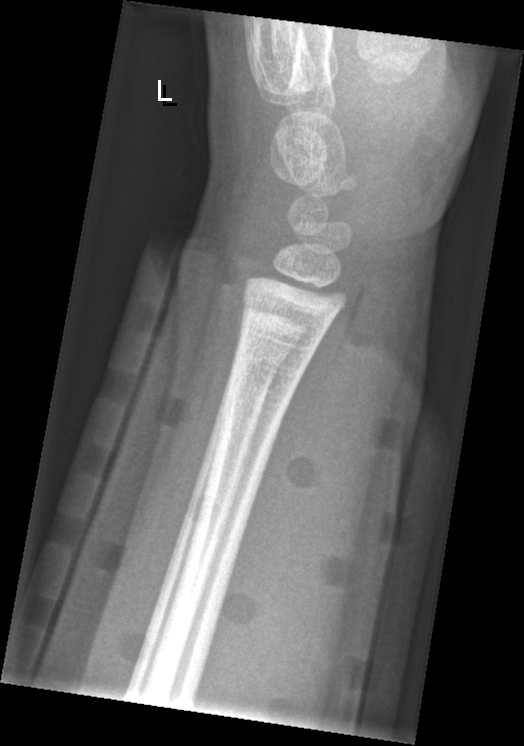 L wrist X-ray · lateral projection
  fracture: none labeled